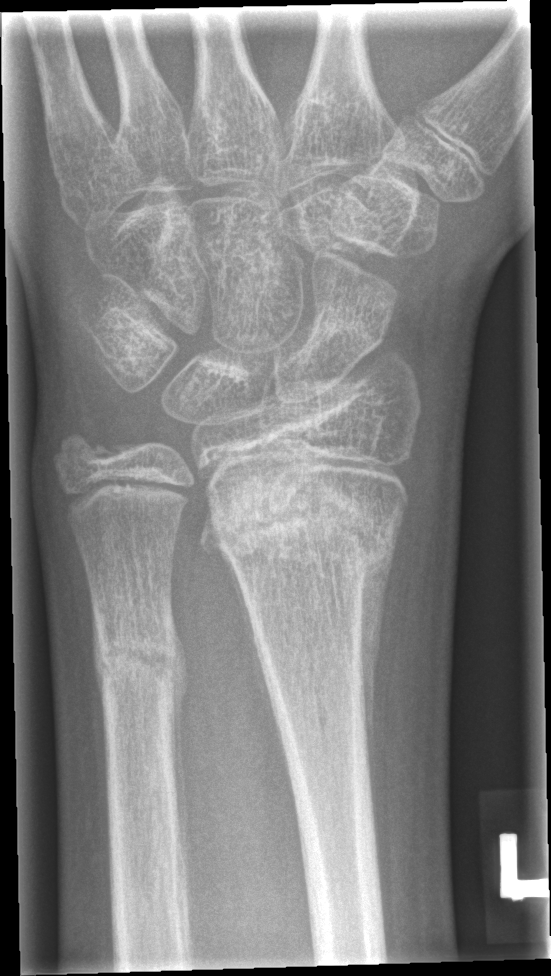
PA/AP view | left wrist pediatric wrist radiograph | pediatric patient (boy, age 13.9) | Siemens.
Findings: (pixel coordinates, top-left origin, xyxy) Fracture classified AO/OTA 23r-M/3.1; 23u-M/2.1; 23u-E/7. Four periosteal thickening at 357 501 405 819; 201 503 267 677; 168 610 189 878; 90 590 107 715. Fx: 201 474 401 583; 86 593 181 707; 50 422 138 474. Osteopenia.